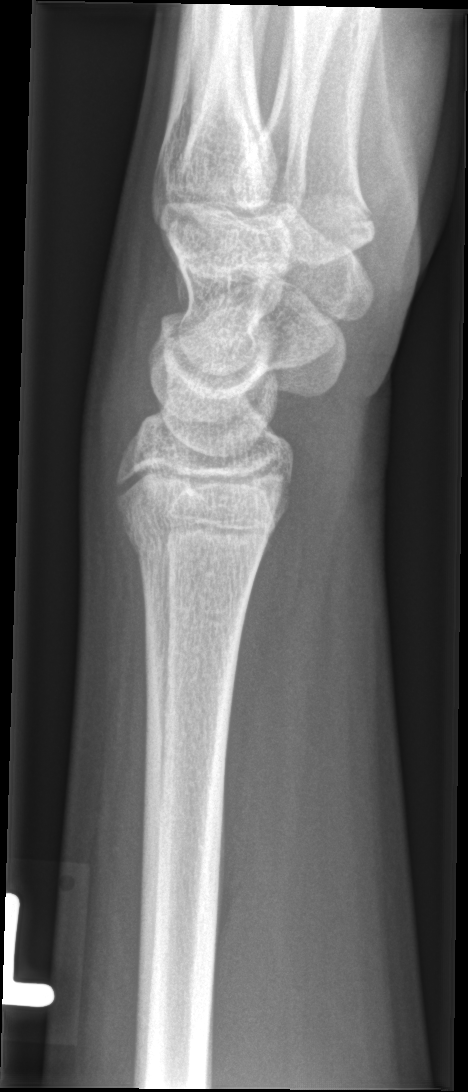
Left wrist plain radiograph of the wrist, lateral view, pediatric patient (female, age 12.5)
Fracture classified AO/OTA 23r-M/2.1. One fracture at 112 508 262 570.